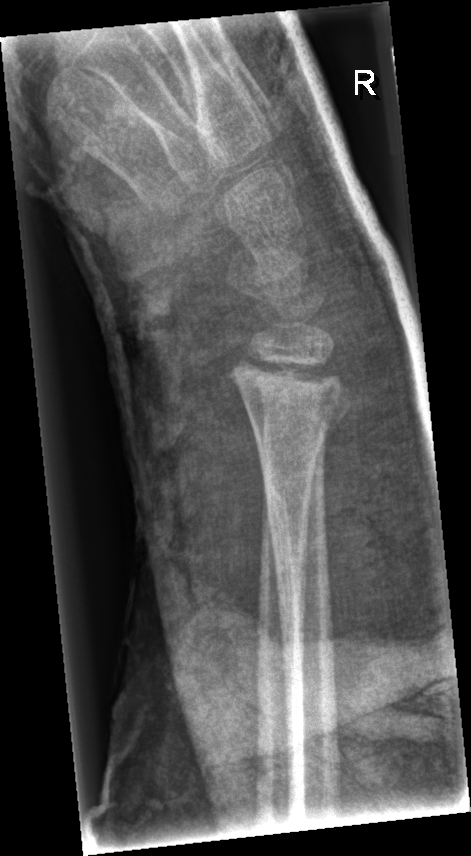
Lat view; right pediatric wrist radiograph; age 6.3 y, female; follow-up study; imaged through cast:
One fracture at <227,351>-<356,450>.